Right wrist XR | PA/AP view | 8.5-year-old girl
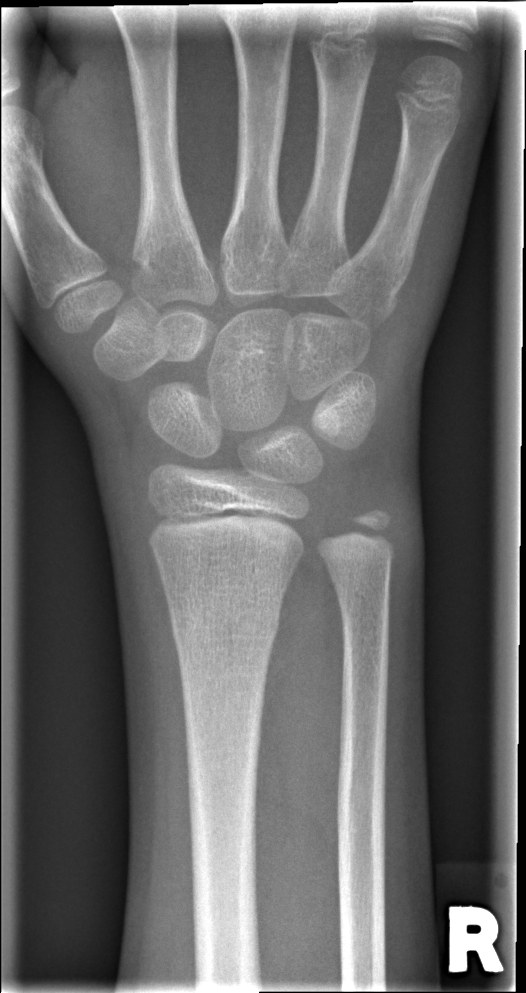
One Fx at [x1=167, y1=597, x2=284, y2=643]. Fracture classified AO/OTA 23r-M/2.1.